Lat | left wrist pediatric wrist radiograph —

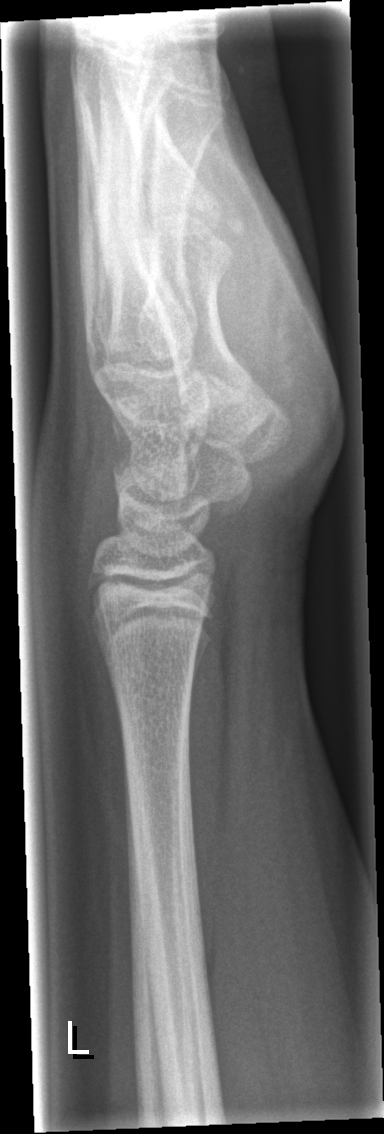 bone fracture: none labeled